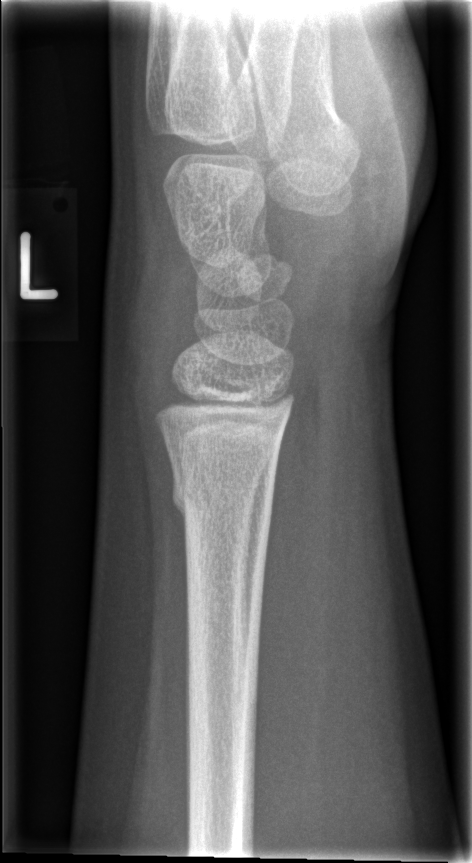 Lateral view | L plain radiograph of the wrist | index exam —
AO/OTA classification: 23r-M/2.1.
Fx — [170, 471, 277, 521].